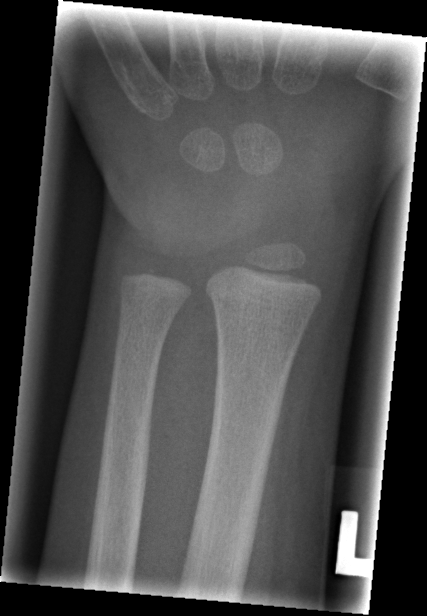 PA/AP; L plain radiograph of the wrist; 3.6y M; index exam:
Fracture classified AO/OTA 23r-M/2.1. Fracture: present but not clearly seen in this view.